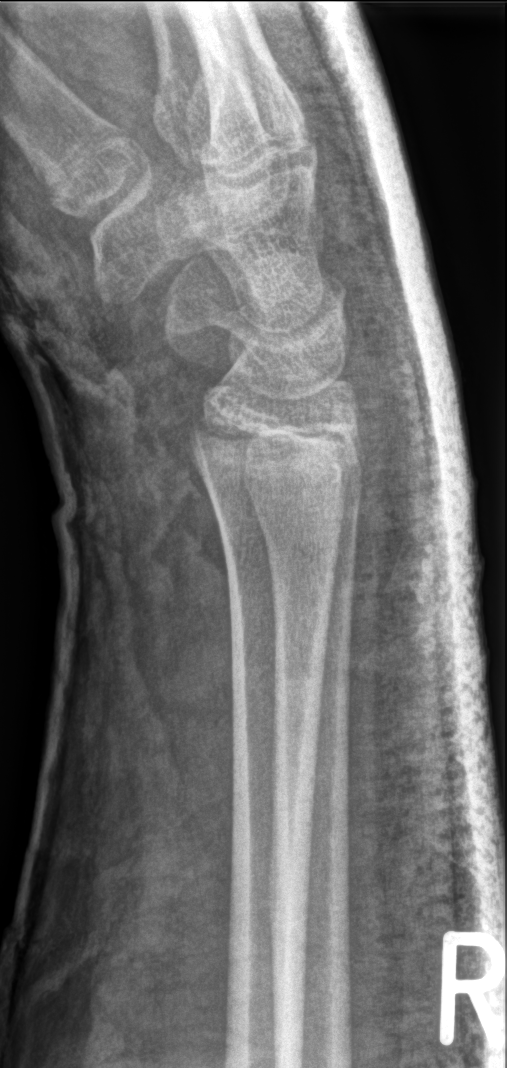
Lat view, Rt wrist XR, pediatric patient (male, age 16.1), follow-up study, detector: Siemens, image size 507x1068
- Bounding boxes in image-pixel xyxy.
- Fracture identified at 183,400,367,505.
- AO/OTA classification: 23r-E/2.1; 23u-E/7.